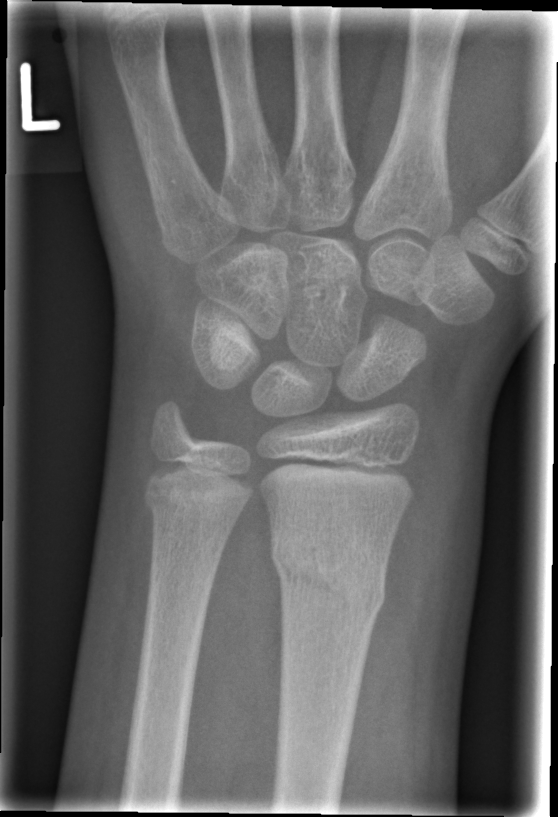

PA/AP view · L wrist X-ray · 7.6y F · presentation radiograph
Fx — (266, 531, 389, 626); (141, 479, 241, 540).
Fracture classified AO/OTA 23-M/2.1.